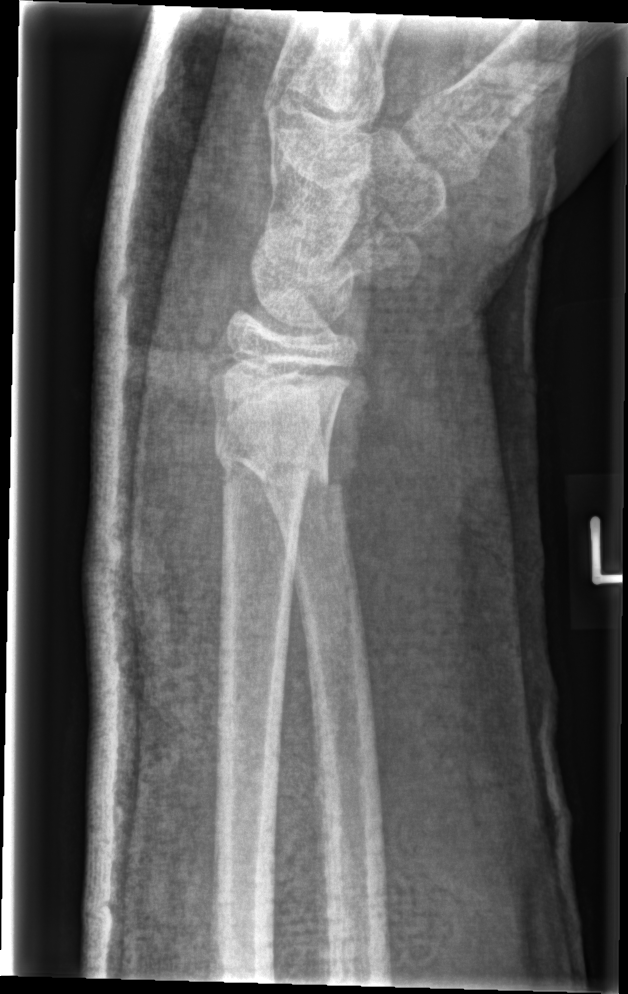

L plain radiograph of the wrist, lateral view, age 12.2 y, female, in cast, Siemens, 90.4 mm image width:
• Coordinates are [x1, y1, x2, y2] in image pixels.
• AO code 23-M/3.1; 23u-E/7.
• Bone fracture: 202,411,330,488; 257,454,348,502.